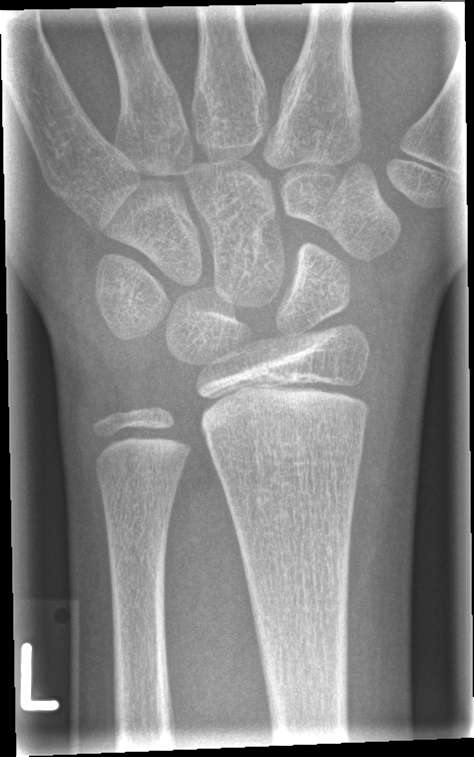
Frontal · left wrist XR · image size 474x757:
• Fx: present but not clearly seen in this view.